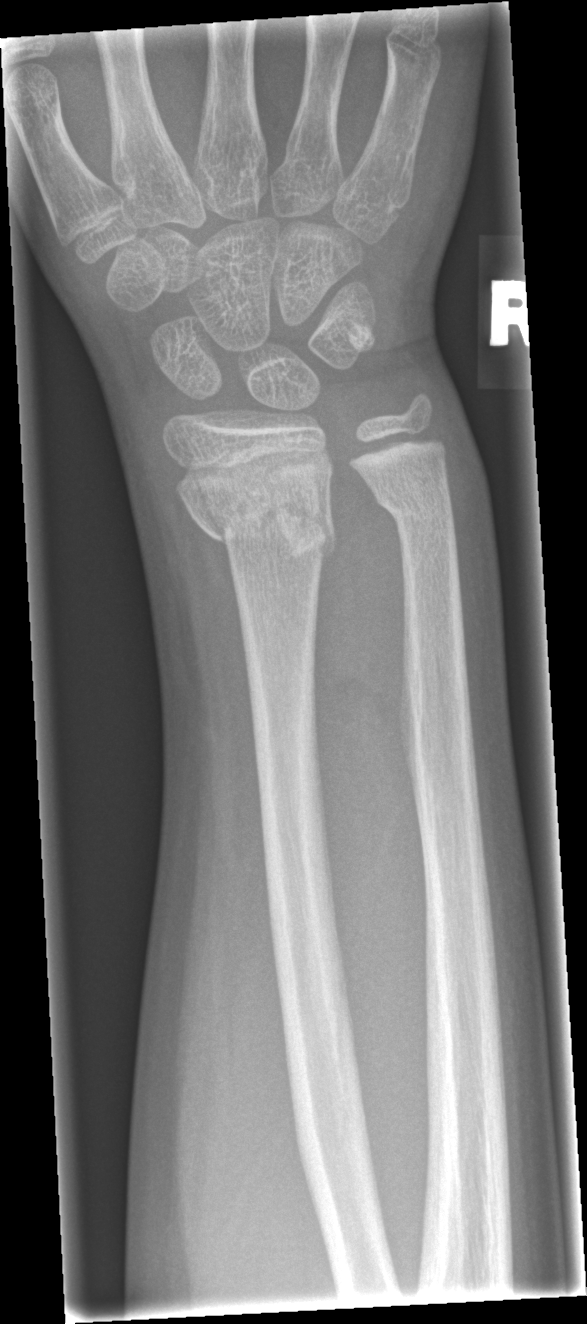
AP projection | Rt wrist XR | female, 7.6 yo | initial study | Siemens | image 84.5 mm wide.
Fracture identified at <175,456>-<341,566>, <364,478>-<458,528>.